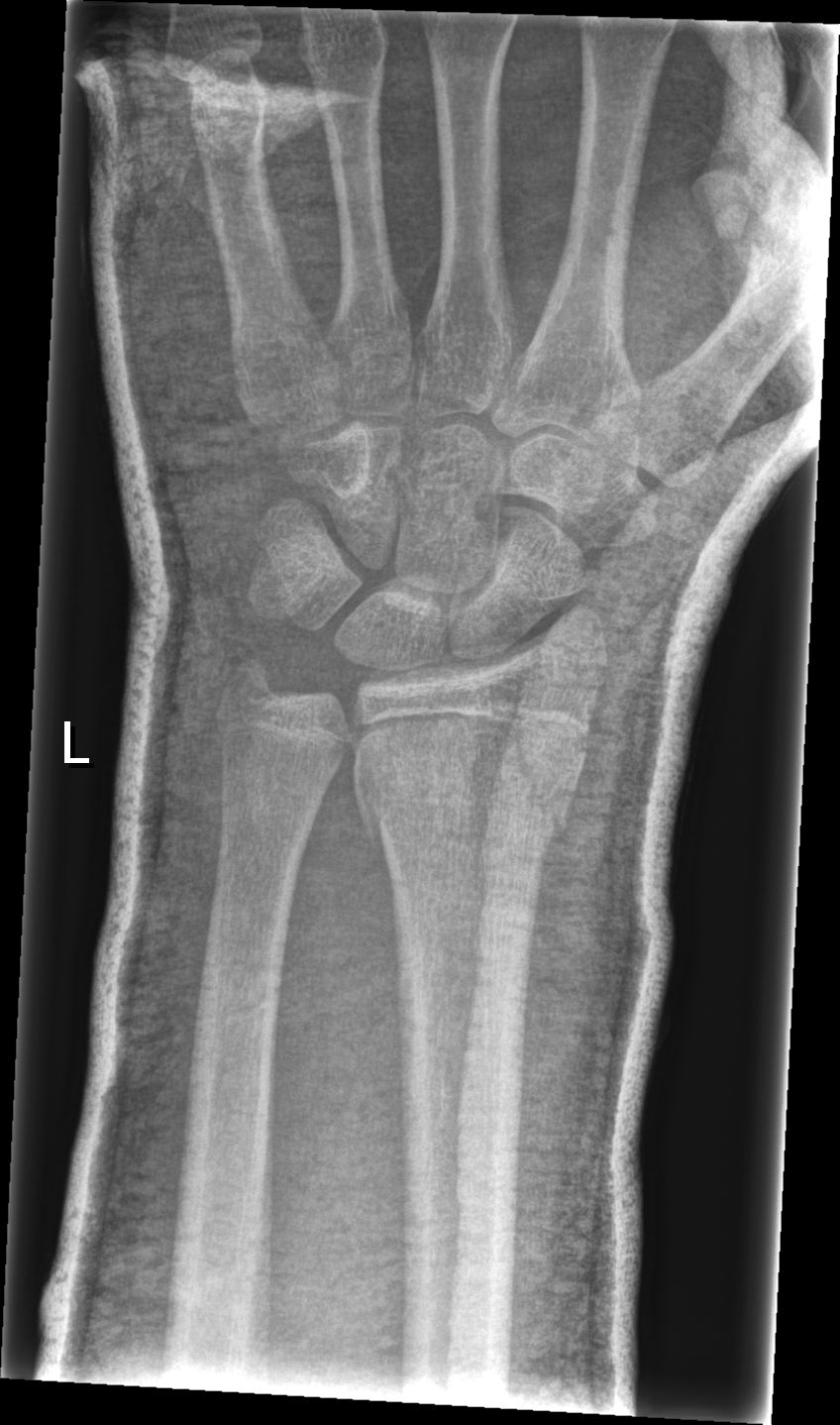

Lt wrist X-ray · frontal view · pediatric patient (boy, age 16.4) · subsequent exam · imaged through cast · image 122.1 mm wide
Fracture identified at (left=356, top=751, right=576, bottom=851); (left=214, top=646, right=289, bottom=723).